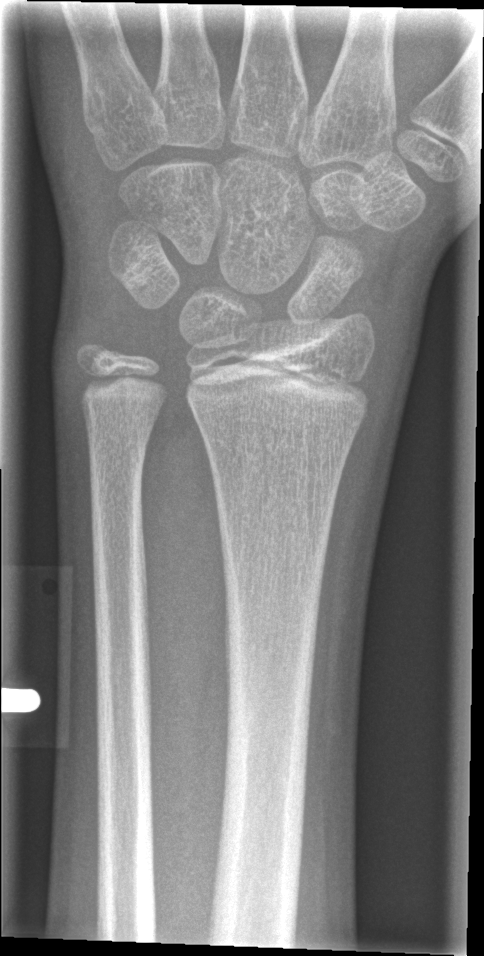

Left wrist XR; PA/AP projection; initial study:
FINDINGS — No fracture bounding box.